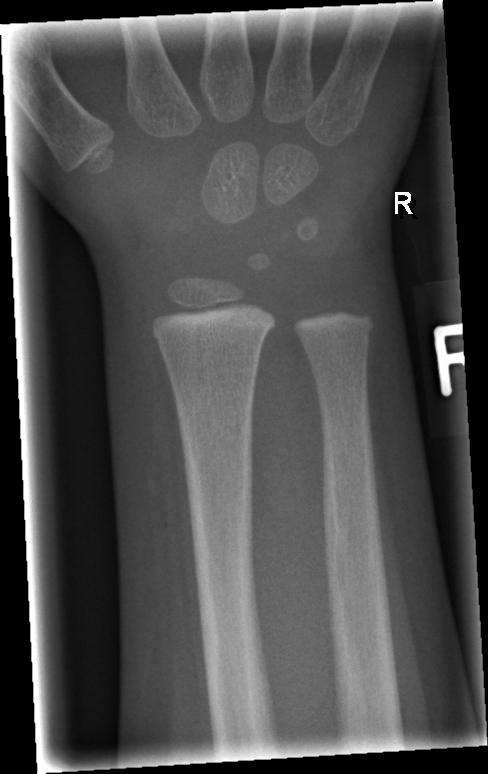 AP, right wrist pediatric wrist radiograph, age 4.7 y, girl:
No fracture labeled.